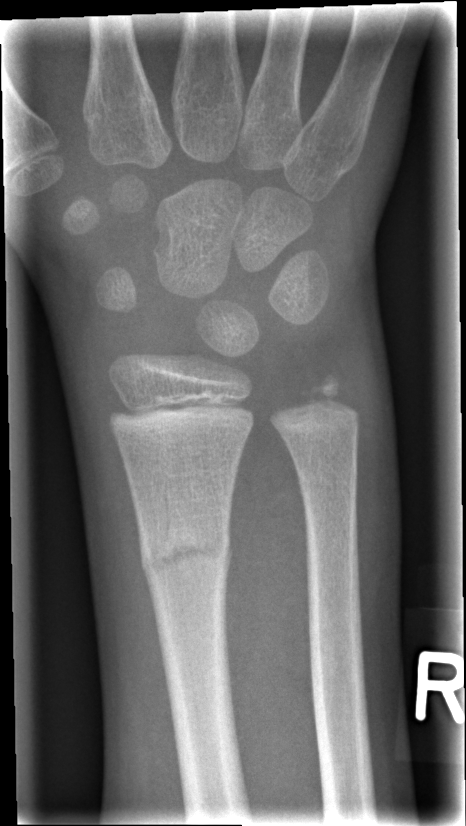

Rt wrist X-ray, PA projection, 7.5y M —
{"fracture": "2 @ bbox(134, 522, 240, 595), bbox(293, 463, 364, 509)"}